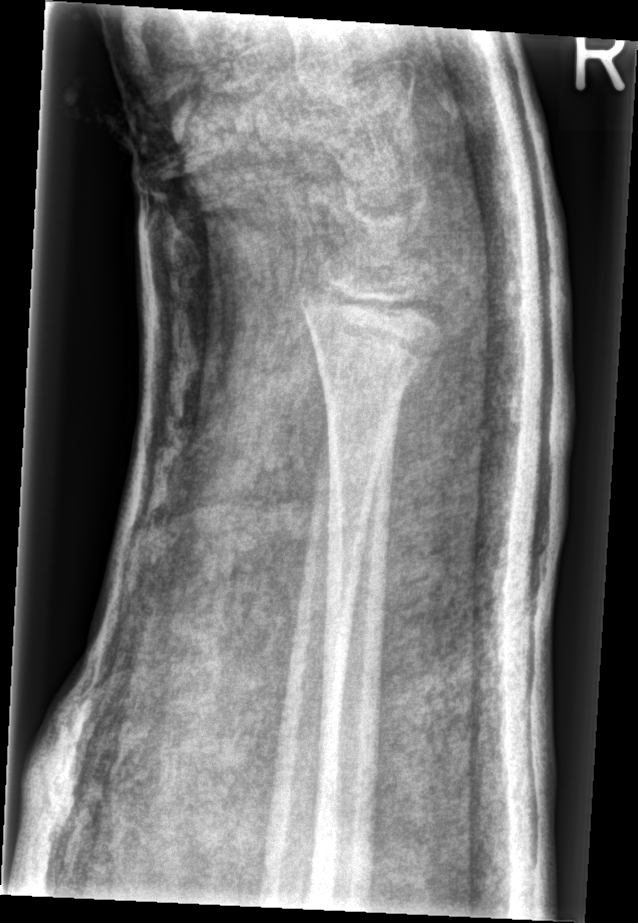
Rt plain radiograph of the wrist; lat; follow-up; 638x923.
bone fracture: 1 @ (left=305, top=326, right=436, bottom=409)
AO classification: 23r-M/3.1; 23u-E/7